PA · Rt wrist X-ray:

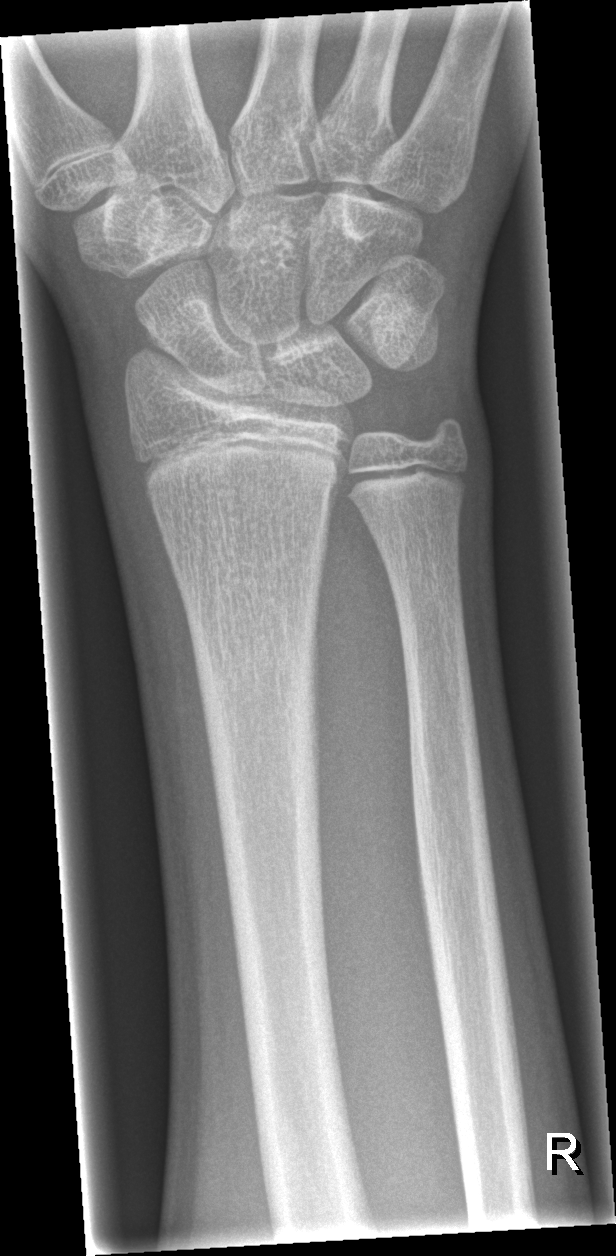 FINDINGS: No fracture bounding box.